PA view; Lt plain radiograph of the wrist; 73.2 mm image width —

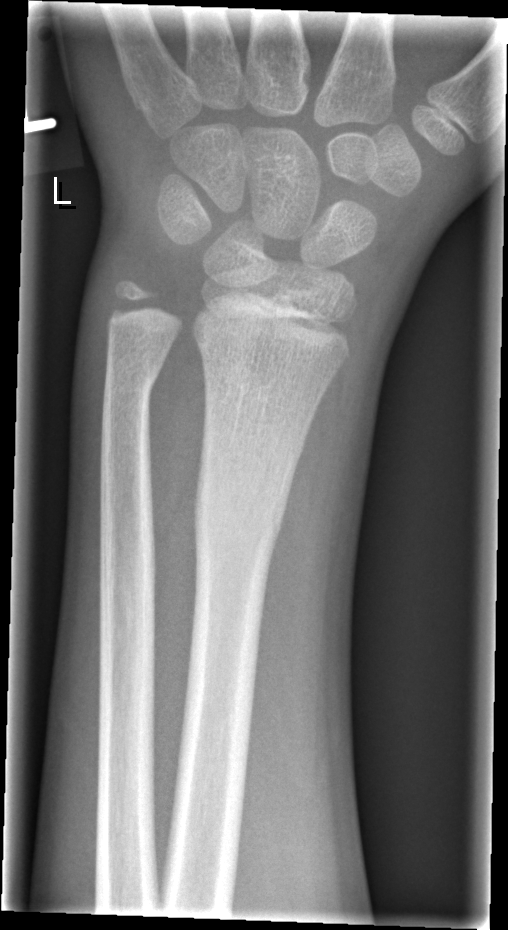

- Bounding boxes in image-pixel xyxy.
- Two bone fractures at bbox(191, 466, 293, 565); bbox(102, 358, 165, 414).